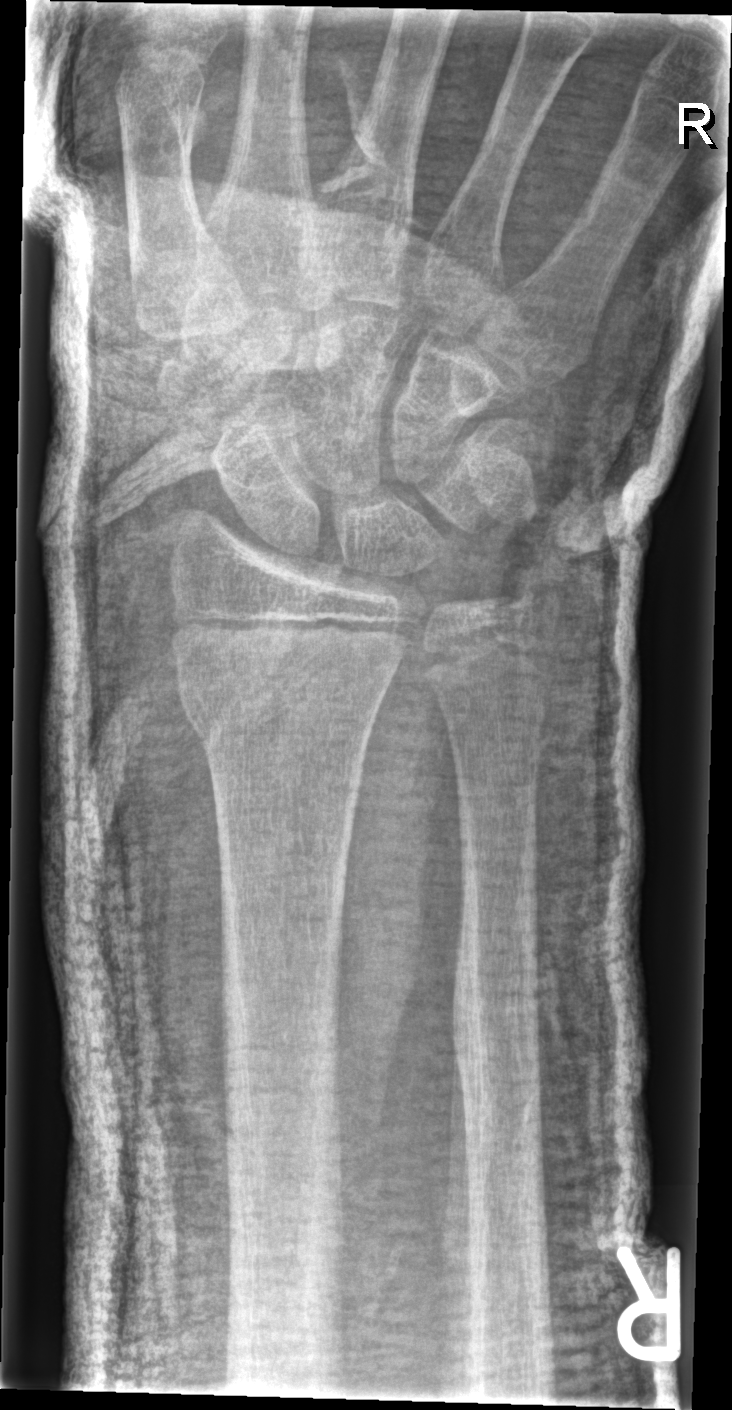 Frontal projection; right wrist XR; age 11.4 y, boy; imaged through cast; image width 105.4 mm
Pixel coordinates, top-left origin, xyxy. Fx identified at (169, 650, 393, 749). AO/OTA classification: 23r-M/2.1.